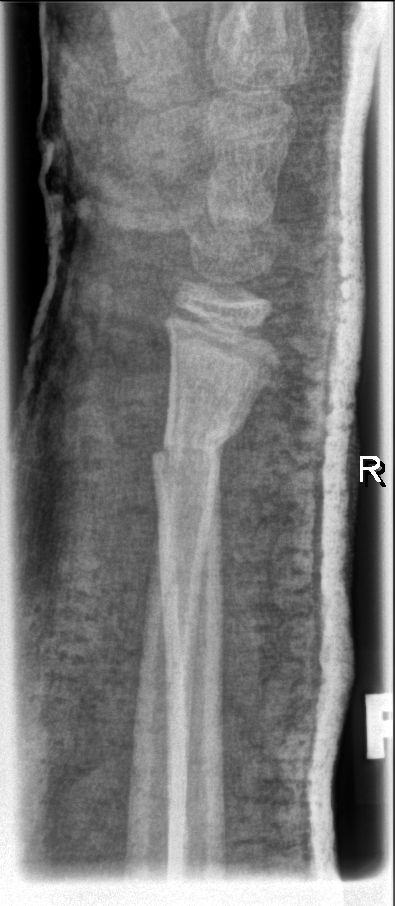 Lat view; R pediatric wrist radiograph; in cast; 395 x 906 px:
Boxes as x1,y1,x2,y2 (top-left / bottom-right, pixel units). Fracture: 148 416 247 480.